Lt plain radiograph of the wrist, lat, age 6.2 y, boy, follow-up, cast present: 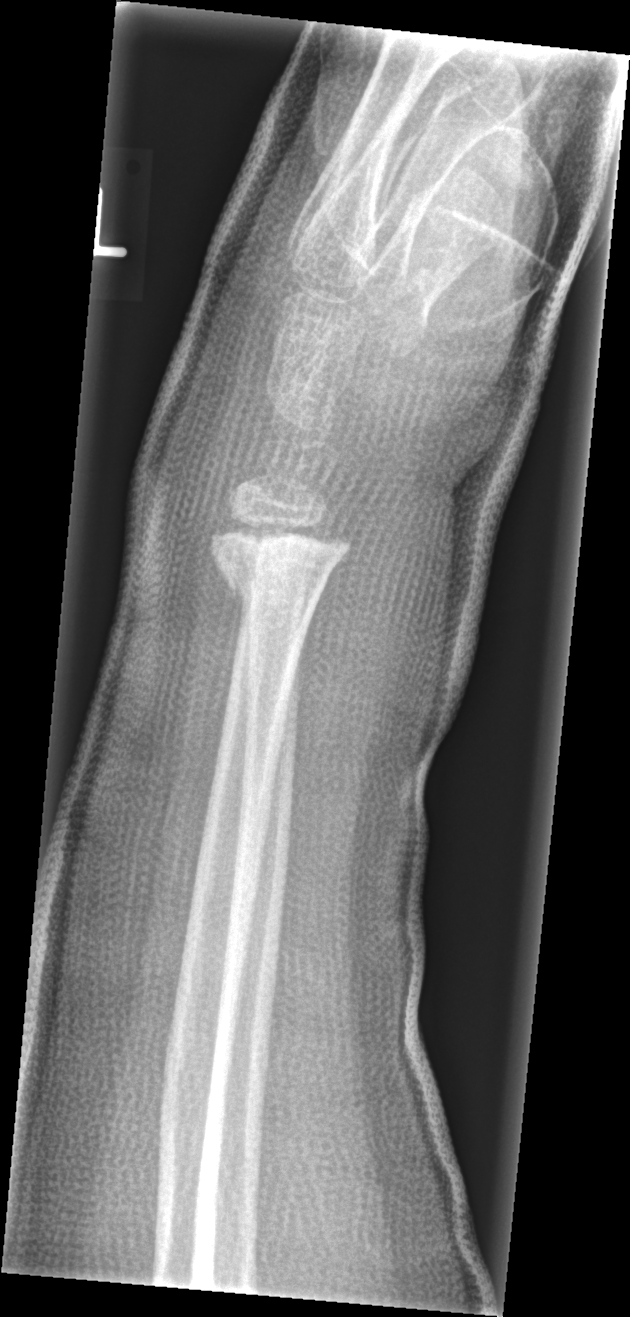

Fracture classified AO/OTA 23r-E/2.1; 23u-M/2.1.
Fx — [204, 520, 352, 604].